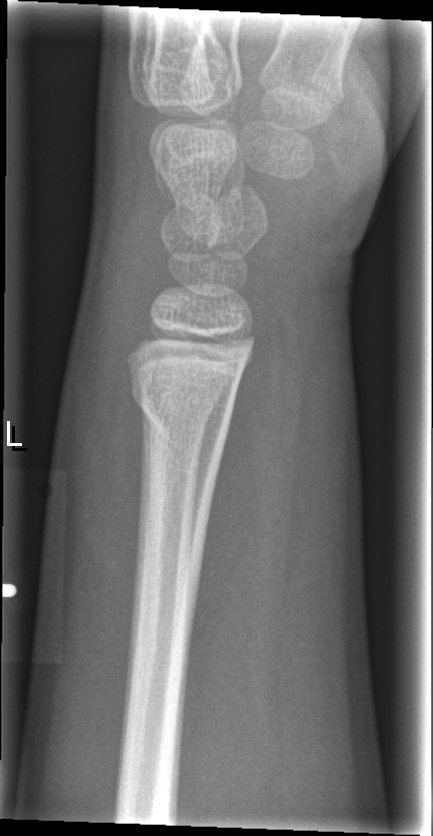
Lat projection, left wrist XR, initial study —
(coordinates are [x1, y1, x2, y2] in image pixels)
bone fracture: 1 @ (124, 370, 234, 442)
soft tissue abnormality: (54, 238, 153, 767)
pronator quadratus fat-pad sign: 1 @ (179, 296, 296, 759)